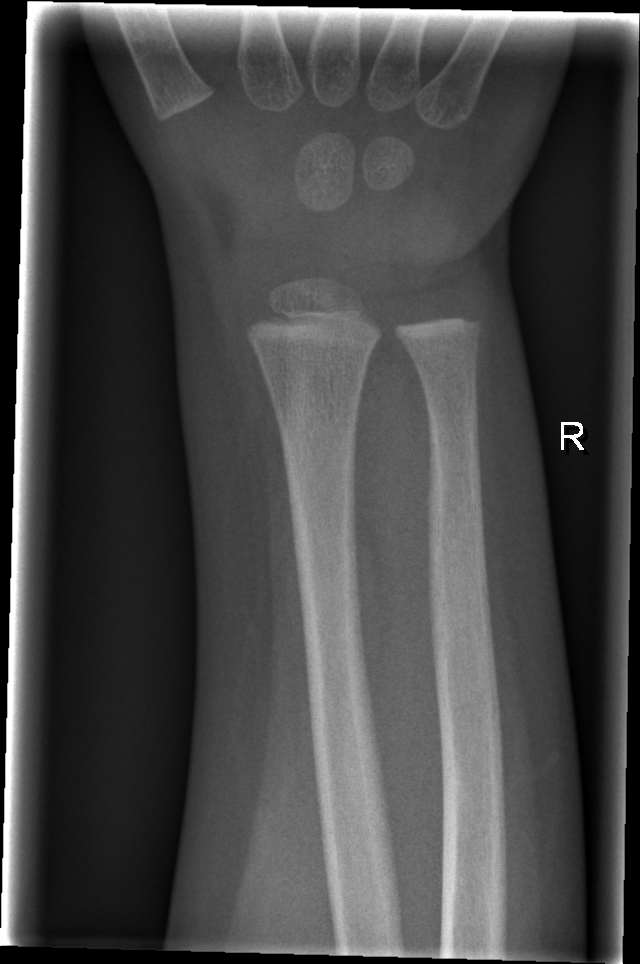

PA · R wrist X-ray · pediatric patient (male, age 3.9) · 640 by 964 pixels.
• Fracture present, though not clearly seen in this view.
• AO code 22-D/1.1.